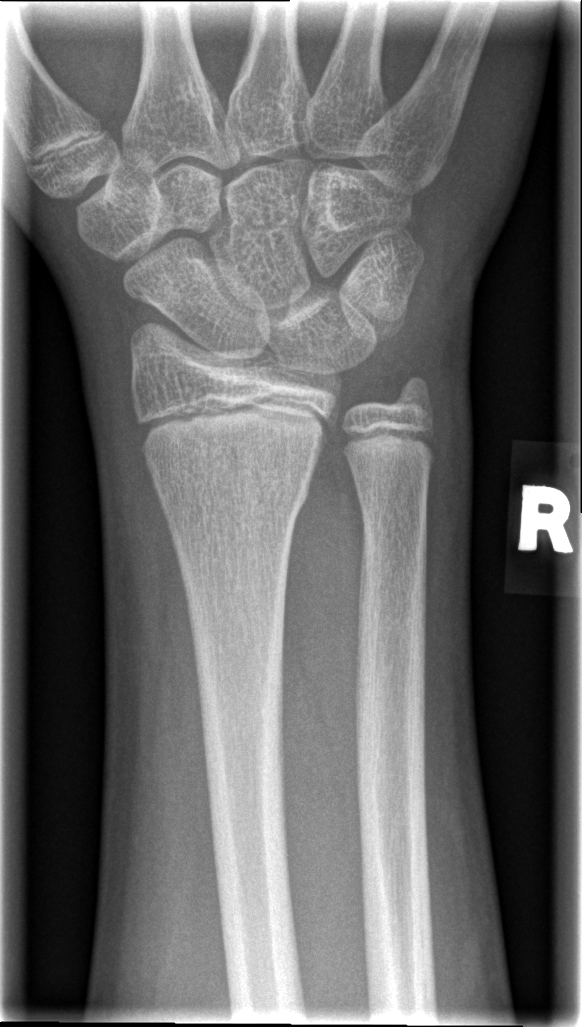 Frontal projection; R wrist XR; 14-year-old boy; 582x1027:
Fracture: (left=147, top=456, right=317, bottom=522).
Fracture classified AO/OTA 23r-M/2.1.